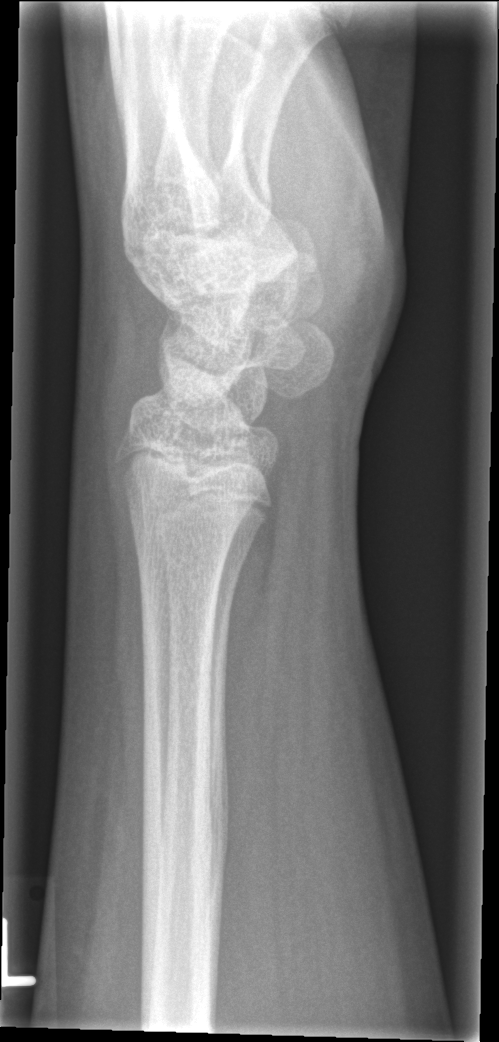

Lateral view, left wrist plain radiograph of the wrist:
* No fracture annotation.